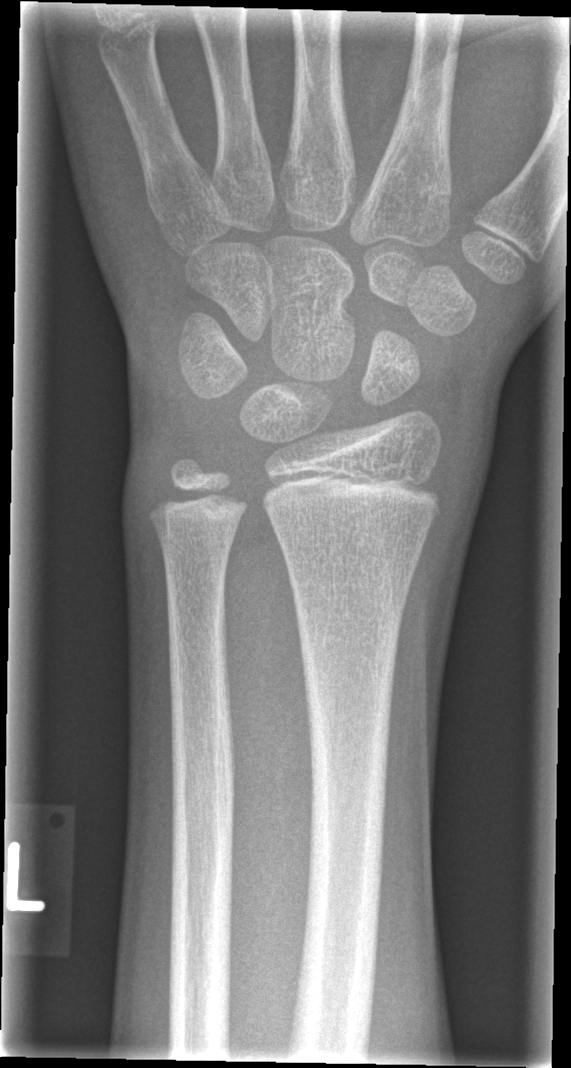 AP projection, left pediatric wrist radiograph, presentation radiograph
Fracture = none labeled